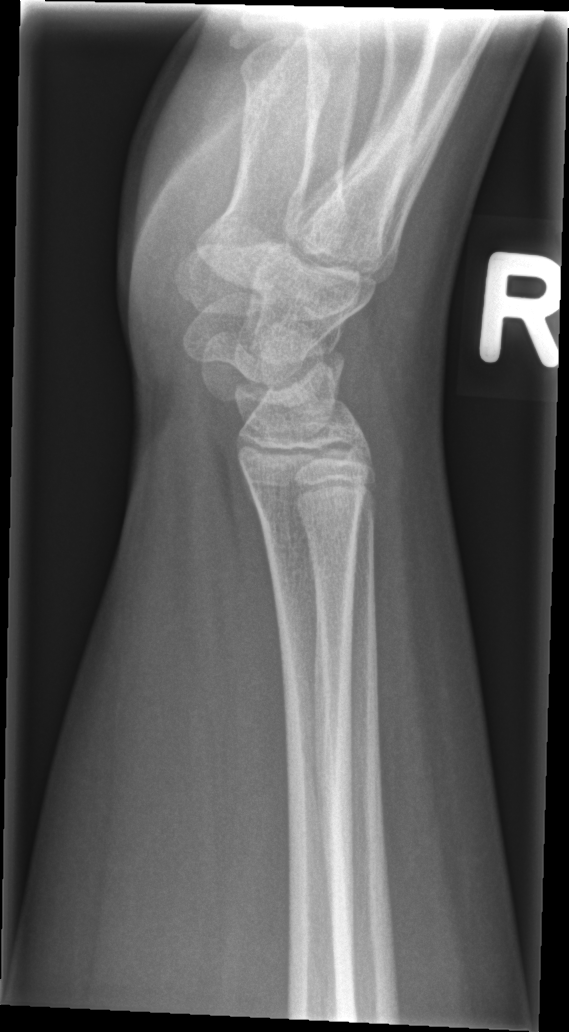

Lateral projection, Rt wrist XR, index exam, image size 569x1032 —
No Fx annotated.